PA/AP | right wrist XR

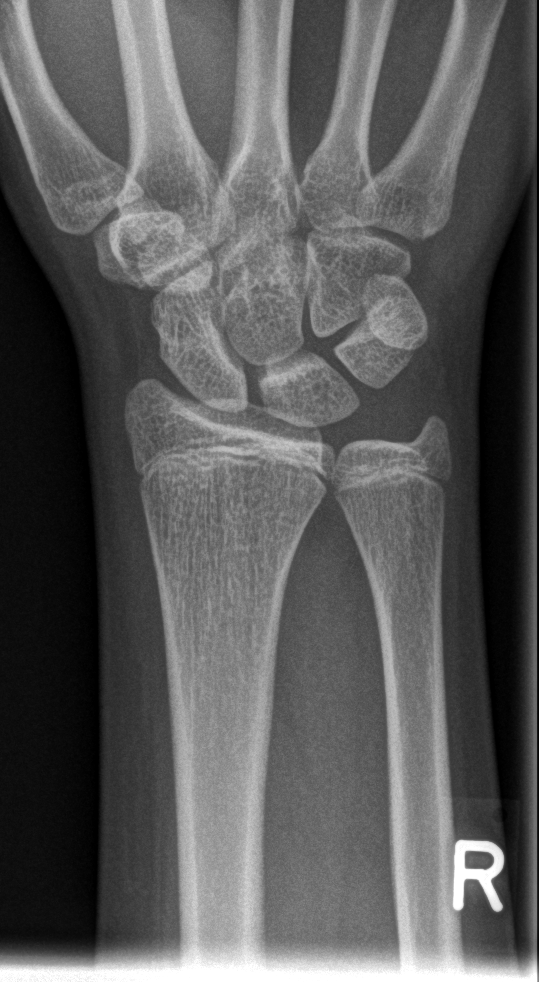
* No Fx annotated.